L wrist X-ray · AP projection · subsequent exam 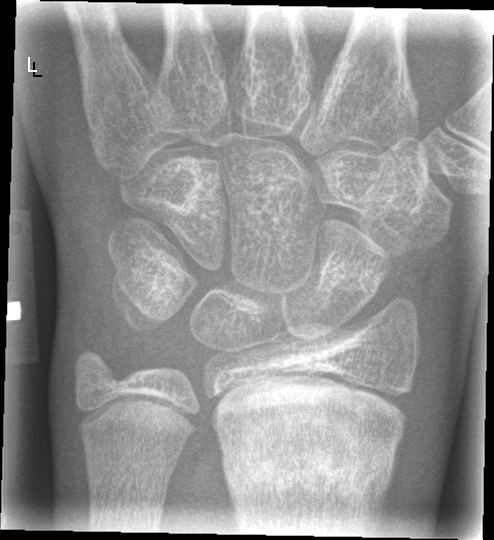 FINDINGS: AO/OTA classification: 23r-M/3.1. Osteopenic. Fracture: 217,431,397,521.